Right wrist pediatric wrist radiograph, index exam, acquired on Siemens —

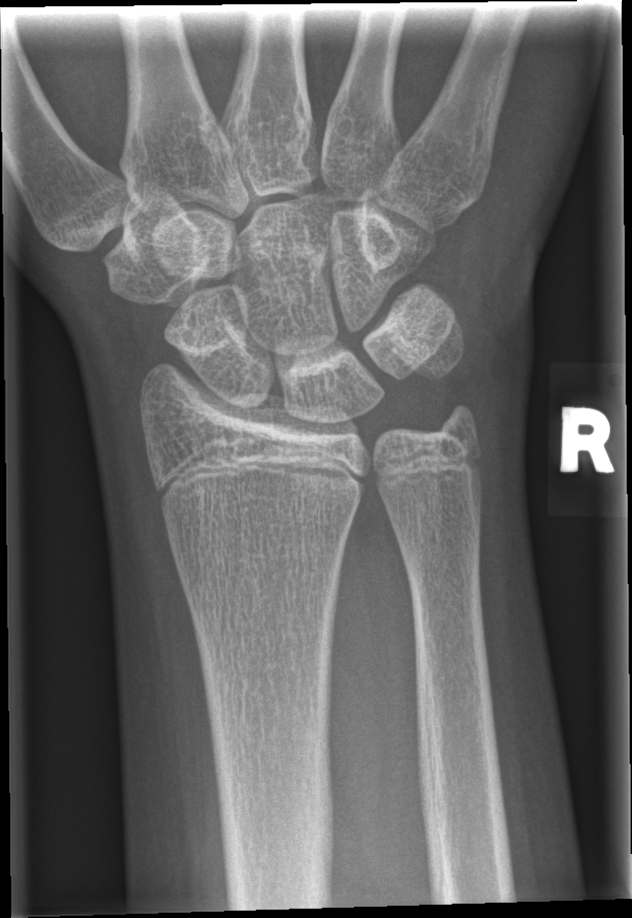 Fx: none.